Left wrist plain film; PA. 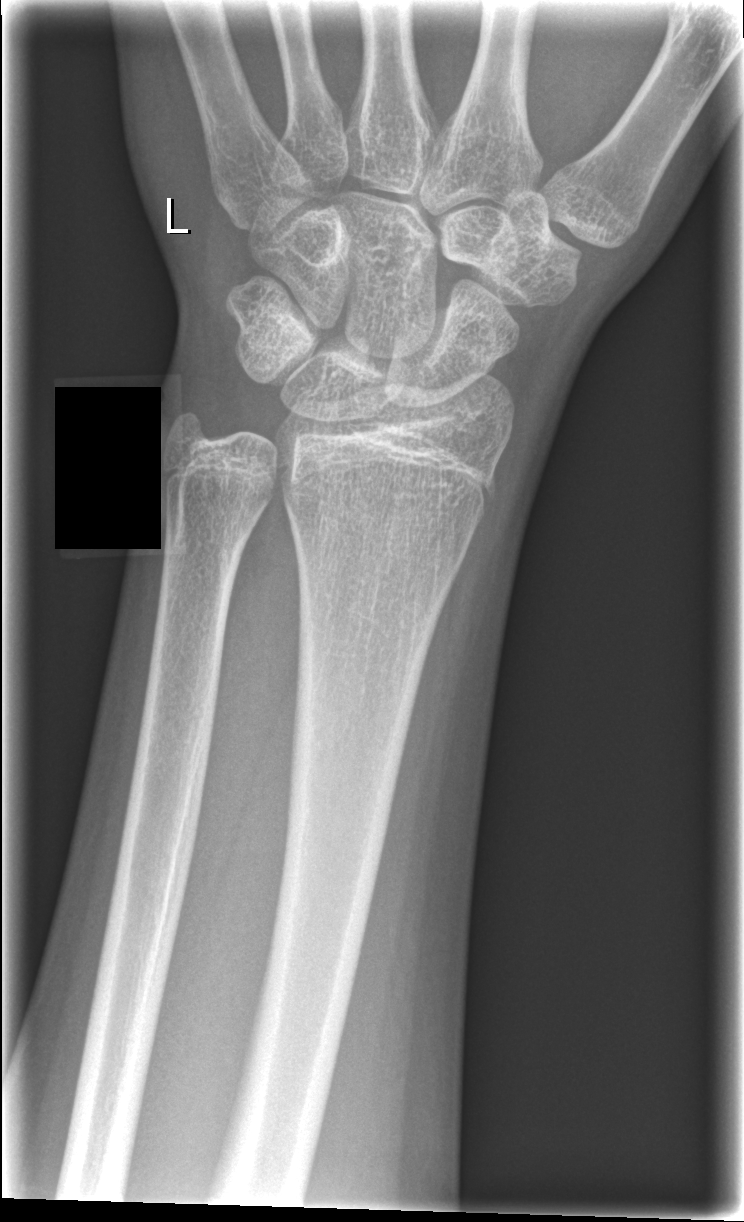 fracture: none labeled